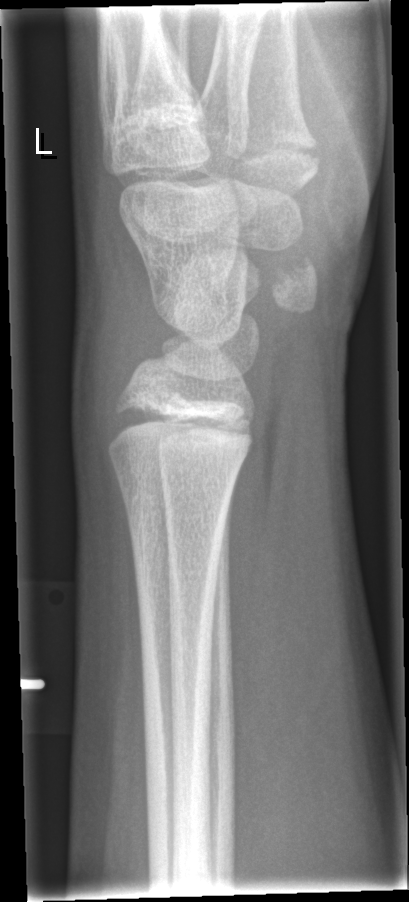

Lat projection | Lt wrist plain film | 12.1y M:
No fracture annotation.